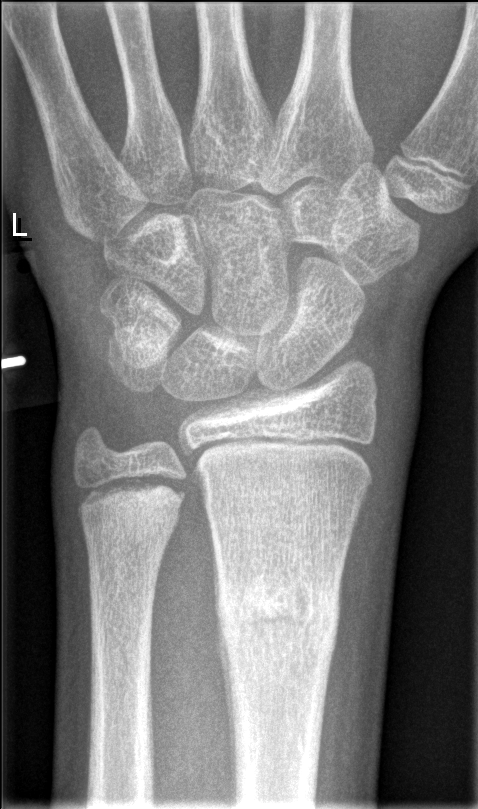

Left plain radiograph of the wrist · PA projection · girl, 9.8 yo.
Fx identified at 211,569,342,657
  76,473,190,519. Fracture classified AO/OTA 23r-M/2.1; 23u-E/1. Osteopenic.